Rt wrist plain film; lat projection: 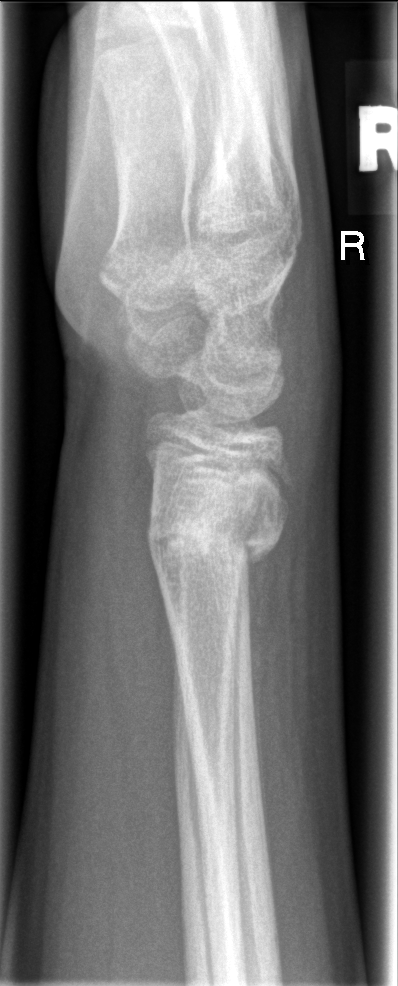 Periosteal reaction: (left=243, top=543, right=277, bottom=840).
Osteopenic.
Fx — (left=146, top=495, right=291, bottom=577).